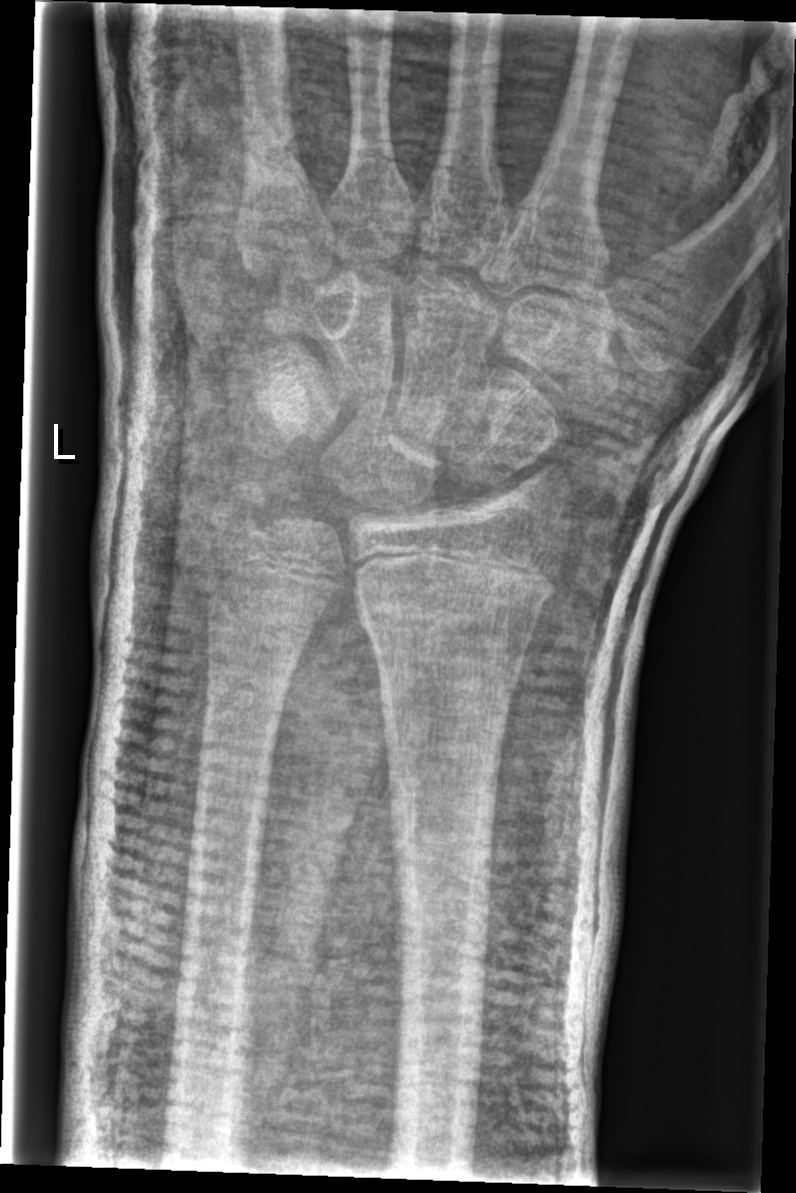 Left wrist XR; frontal projection; pediatric patient (boy, age 16.3) —
Bounding boxes in image-pixel xyxy.
Fx: 349 566 559 645; 207 472 281 545.
AO code 23r-M/2.1; 23u-E/7.